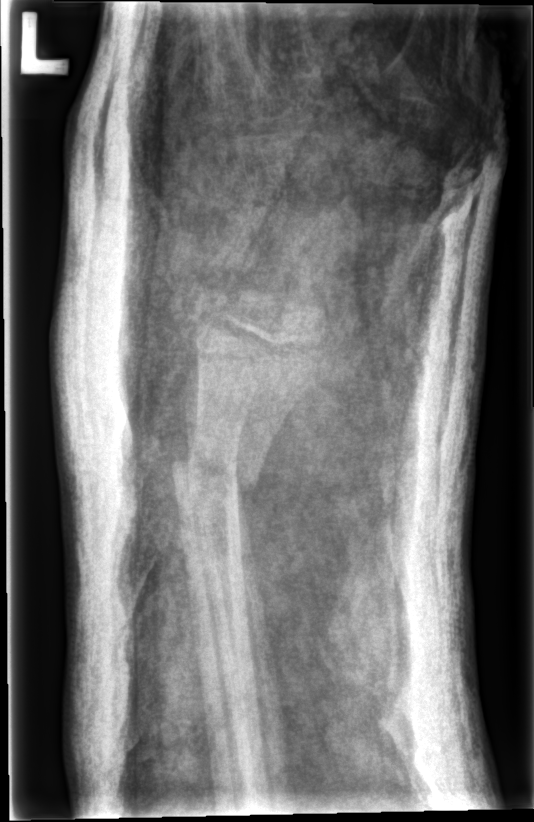 Lateral view; left wrist X-ray; pediatric patient (female, age 8.2).
AO/OTA: 23-M/3.1
bone fracture: (167, 441, 262, 510)